Left pediatric wrist radiograph · lat · image width 62.4 mm
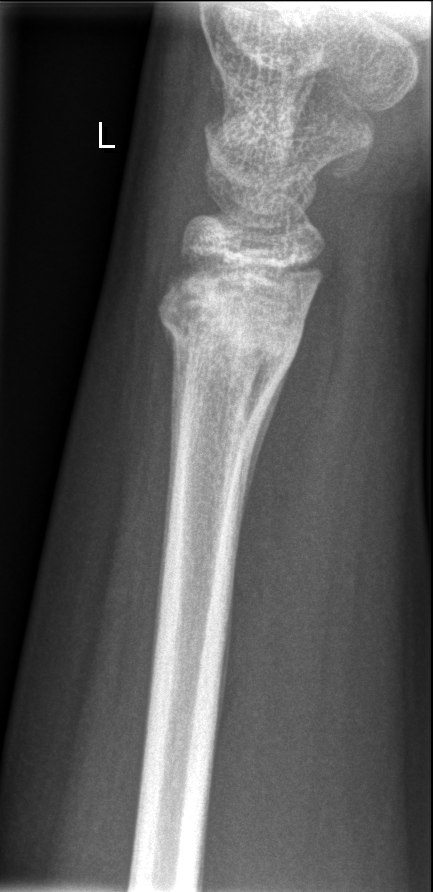
Findings: (coordinates are [x1, y1, x2, y2] in image pixels) AO code 23r-M/2.1; 23u-E/7. Osteopenia. Periosteal new bone: [x1=233, y1=354, x2=297, y2=556]. Bone fracture identified at [x1=153, y1=251, x2=317, y2=368].